R wrist radiograph | lateral view | 18-year-old girl | image width 92.7 mm —

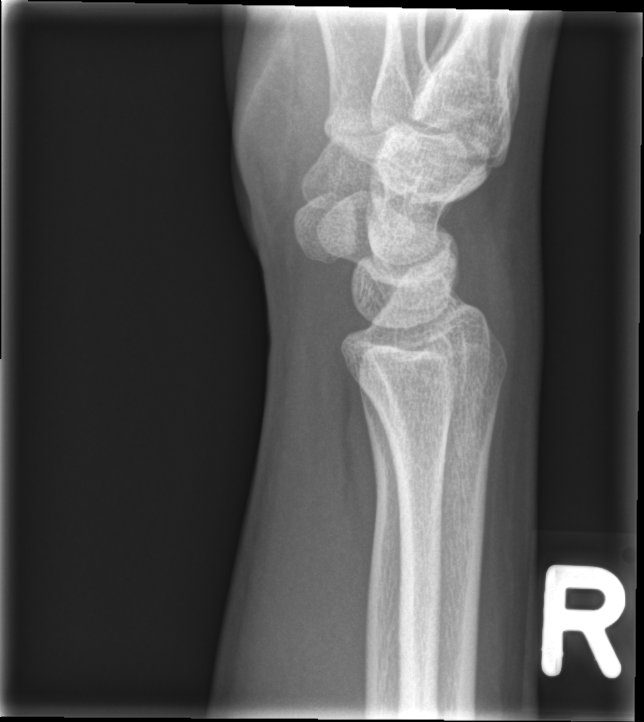

Fracture = none labeled